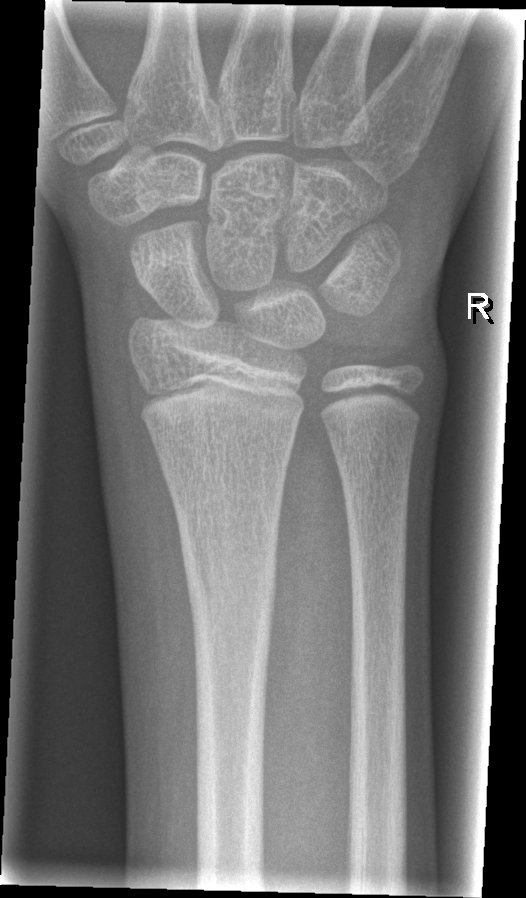
Right wrist XR | PA | index exam | acquired on Siemens.
Bounding boxes in image-pixel xyxy.
Bone fracture: bbox(177, 536, 282, 630).
AO/OTA classification: 23r-M/2.1.